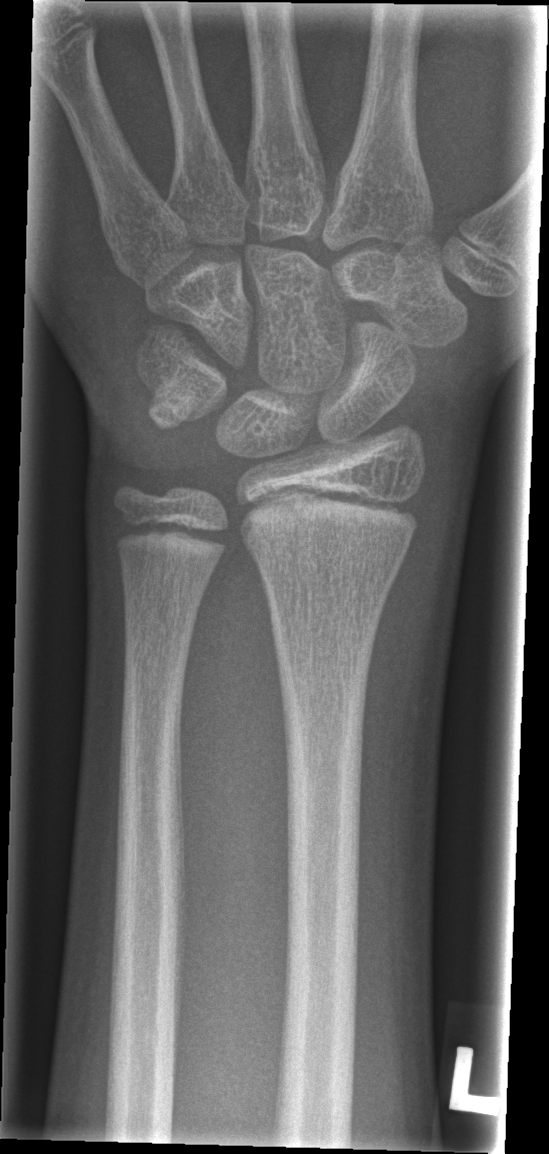
PA view, L plain radiograph of the wrist, 13.2y M, 549 by 1154 pixels
bone fracture: present but not clearly seen in this view